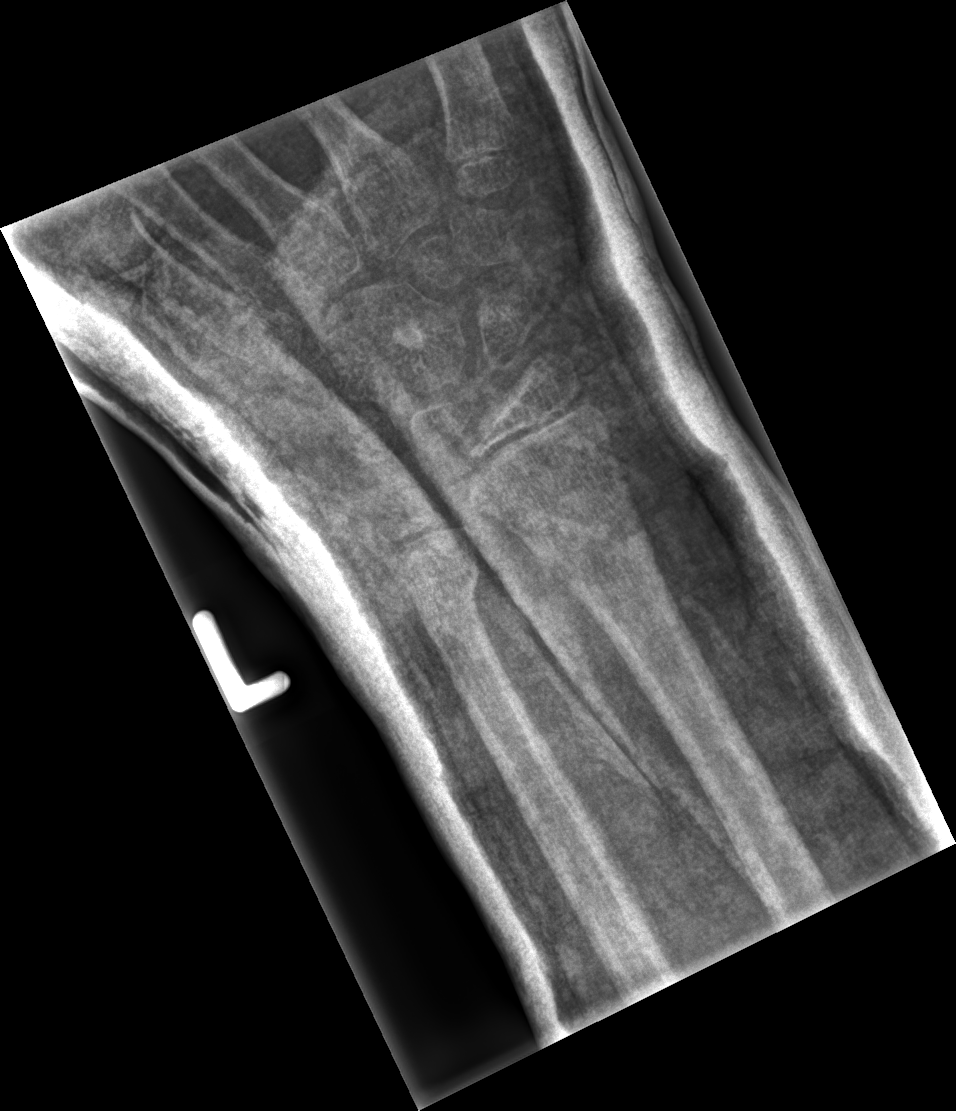
Oblique; left wrist XR; boy, 10.6 yo; cast present; 956x1111
- Two Fx at (534, 505, 654, 590); (410, 557, 485, 633).
- AO code 23-M/2.1.